Lt wrist plain film · lateral · male, 10.6 yo · follow-up study · imaged through cast · 420 by 1408 pixels. 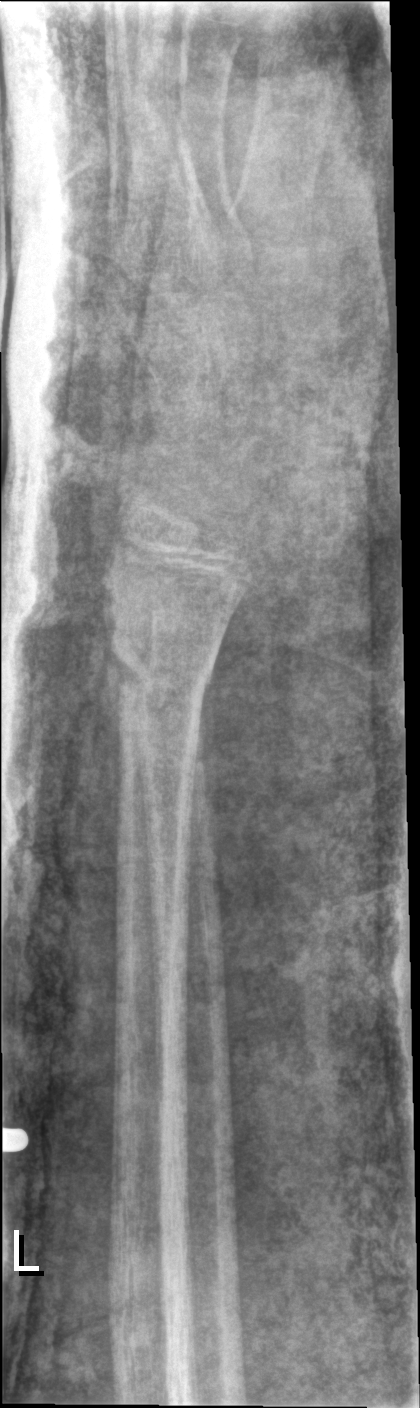

Bounding boxes in image-pixel xyxy. Bone fracture: [x1=107, y1=639, x2=227, y2=732]. AO/OTA classification: 23-M/3.1.